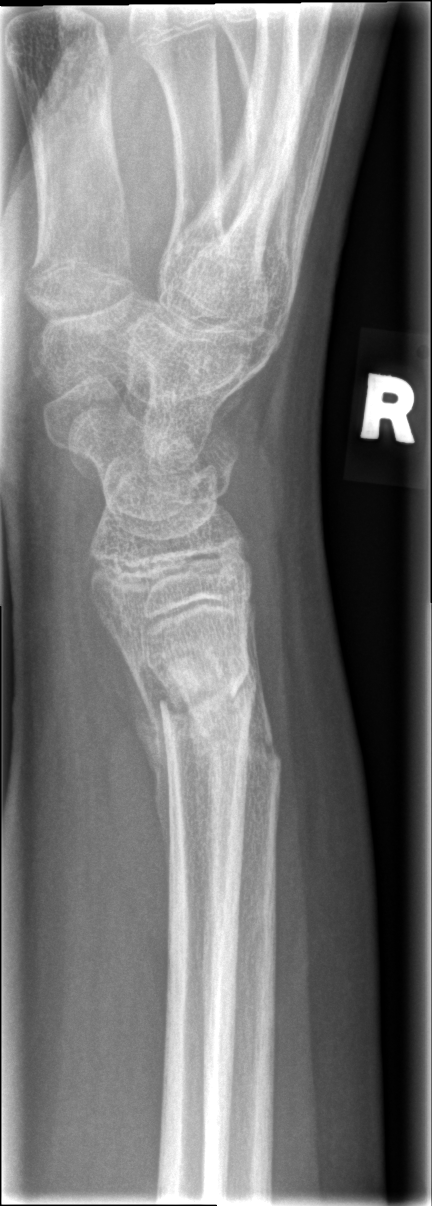 Lat projection | right wrist XR | pediatric patient (male, age 16.5) | follow-up | Siemens
(coordinates are [x1, y1, x2, y2] in image pixels)
AO code = 23-M/3.1; 23u-E/7
periosteal reaction = 118,646,175,884
bone fracture = 2 @ 139,630,264,754; 187,690,289,808
osteopenia = present